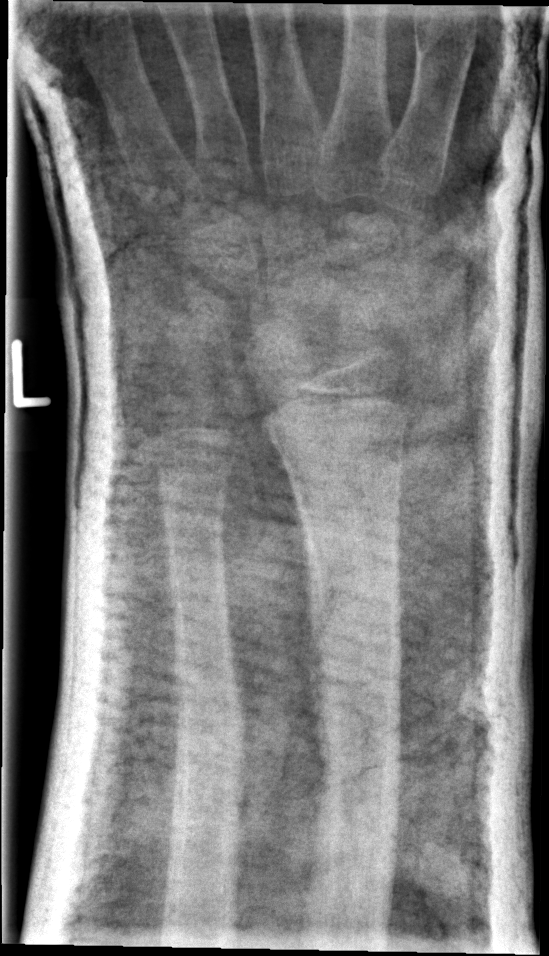 PA view, Lt wrist radiograph, cast in situ, 549x956
AO/OTA: 23-M/2.1
bone fracture: 2 @ 300 619 407 732; 173 677 252 759